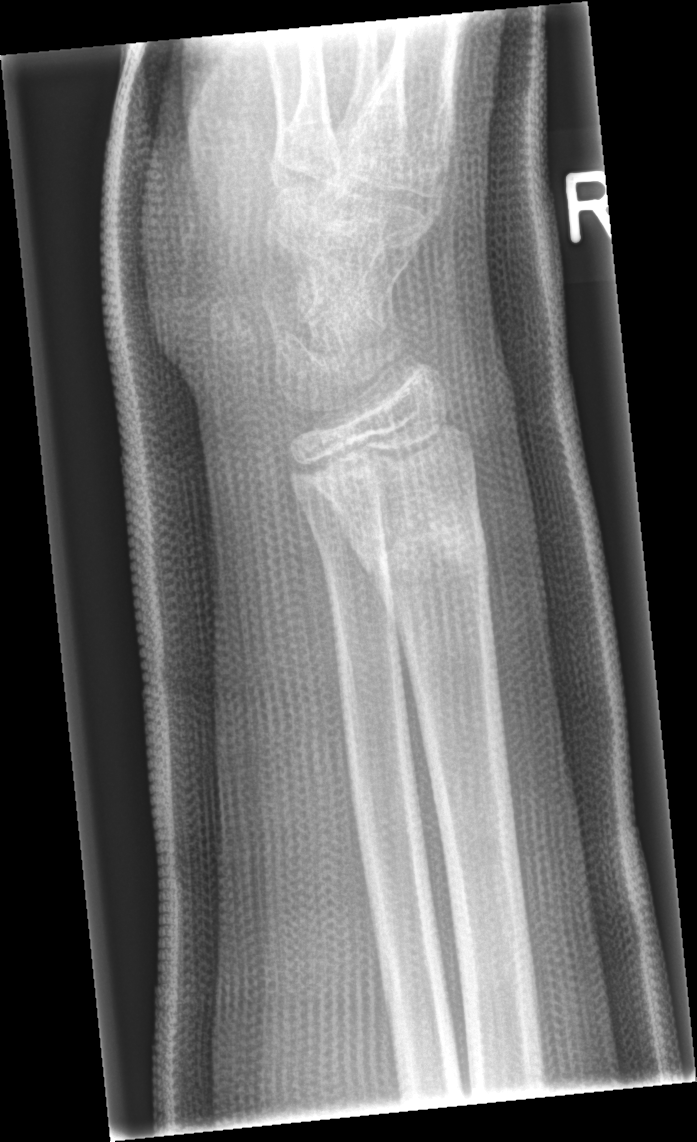 Lateral projection · R wrist XR · pediatric patient (male, age 12) · 697x1142:
(pixel coordinates, top-left origin, xyxy)
Bone fracture: 1 @ [x1=342, y1=502, x2=498, y2=587]
AO/OTA: 23r-M/2.1